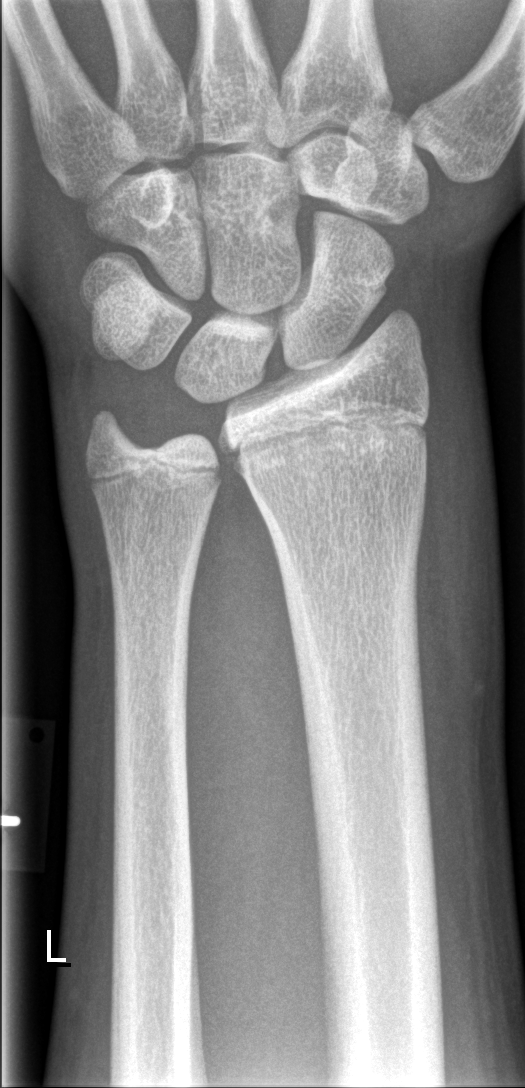

Left pediatric wrist radiograph; AP.
fracture: present but not clearly seen in this view
AO/OTA: 23r-M/2.1